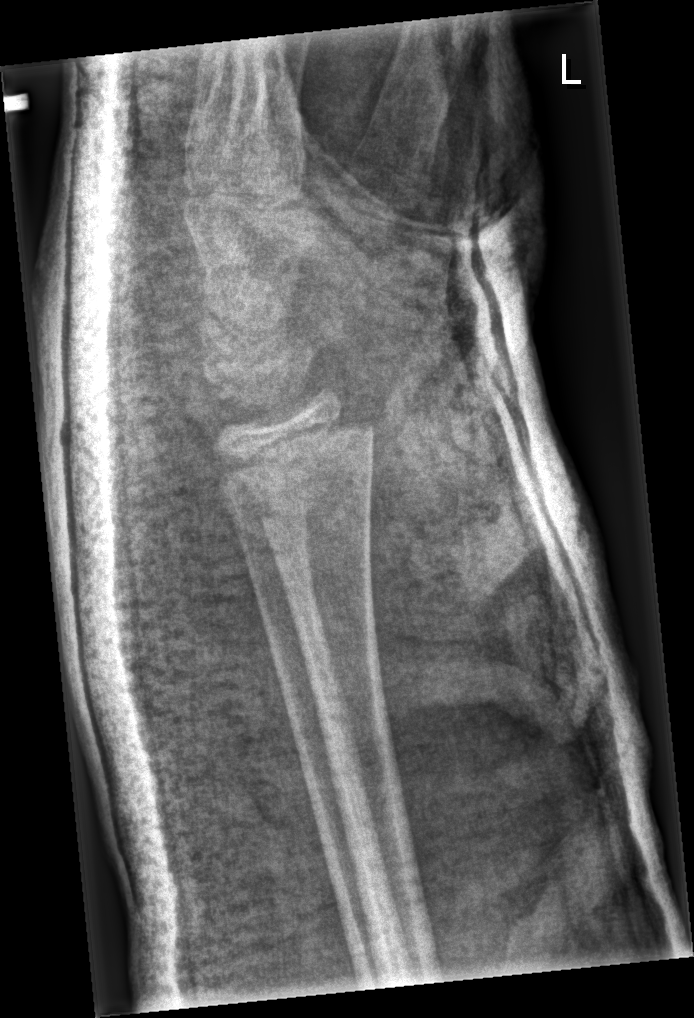 Left plain radiograph of the wrist · lat view · 8.9-year-old male · in cast
(pixel coordinates, top-left origin, xyxy)
AO classification = 23r-E/2.1
fracture = 1 @ (left=211, top=406, right=389, bottom=554)